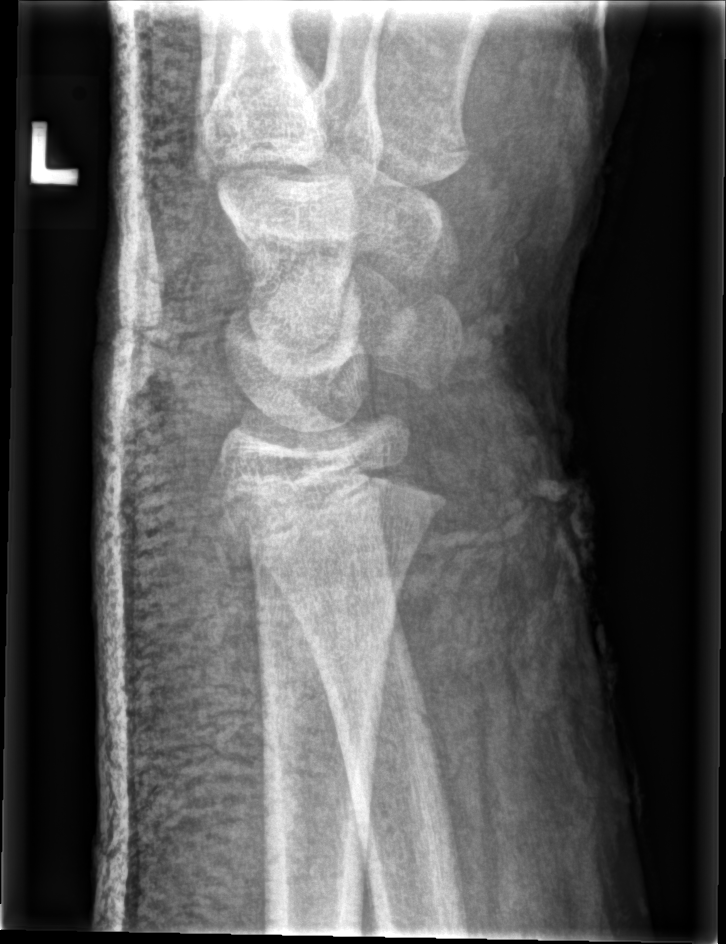
Lateral; left plain radiograph of the wrist; 16.5-year-old boy; in cast; image 104.5 mm wide
FINDINGS: Fracture classified AO/OTA 23r-E/2.1; 23u-E/7. Fx: <200,456>-<453,582>.